Right plain radiograph of the wrist | PA | pediatric patient (male, age 11) | imaged through cast 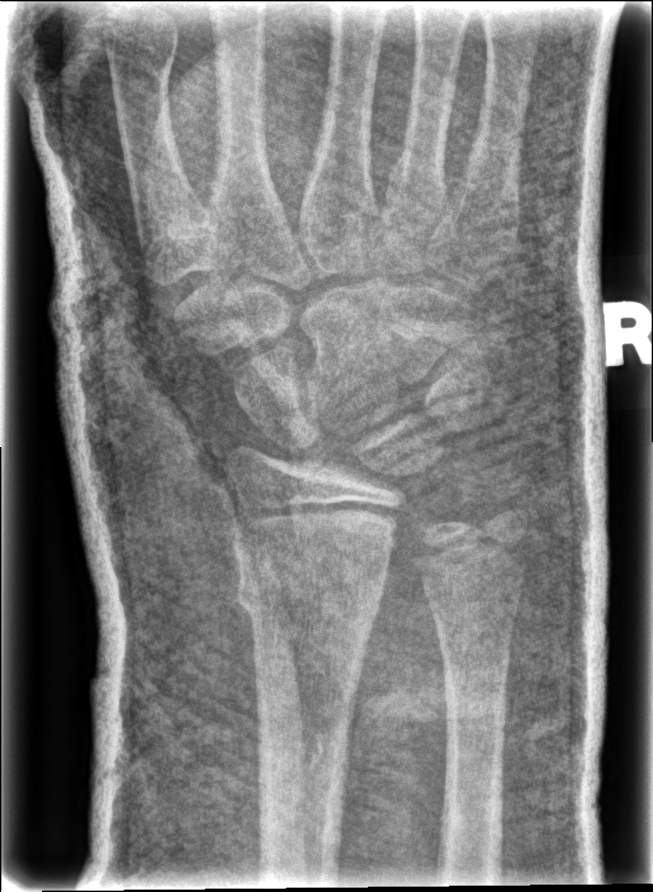

Fracture — 232,561,387,628. AO code 23r-M/3.1.